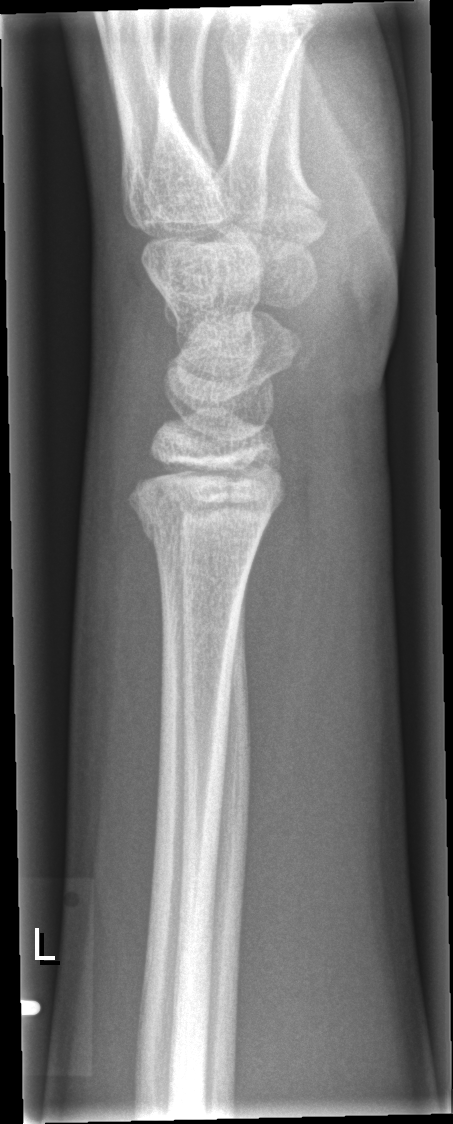 Lateral projection, left wrist plain film, 11.6-year-old boy, 65.2 mm image width, 453x1124
bone fracture = [134, 495, 271, 558]